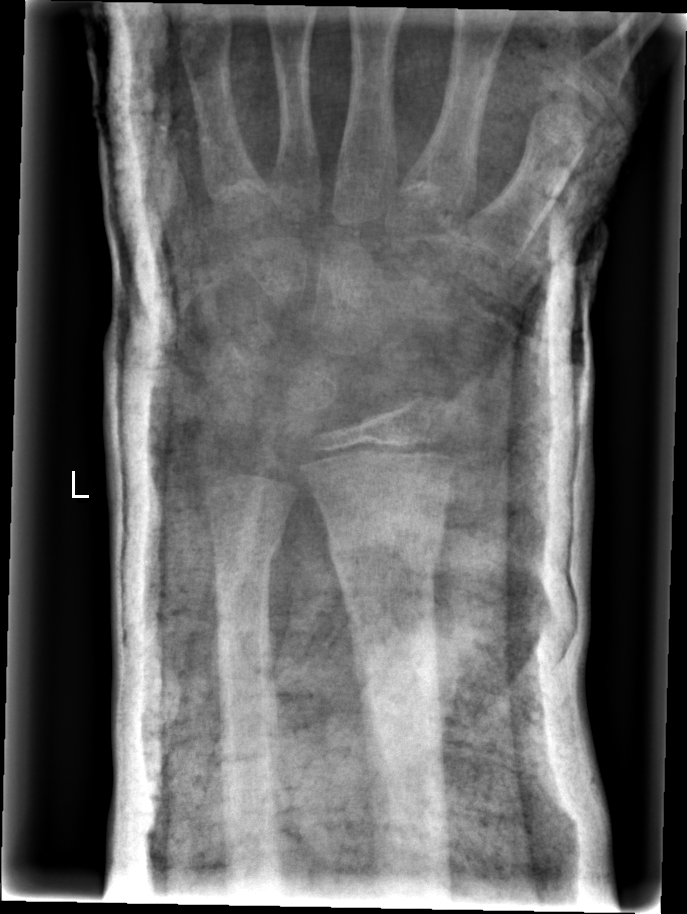
Posteroanterior, L wrist radiograph, imaged through cast, 687x914.
Fracture: 327,511,448,586 | 207,522,286,577.
Fracture classified AO/OTA 23-M/3.1.